Right wrist plain film · AP projection · imaged through cast —

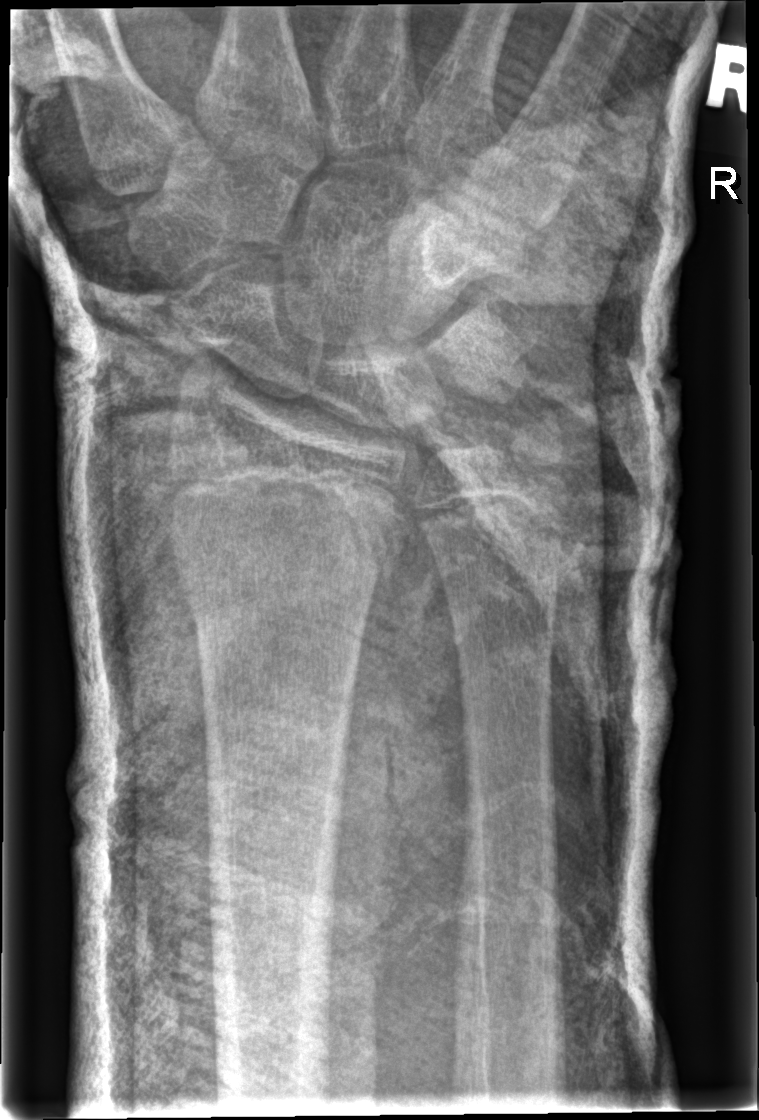 Pixel coordinates, top-left origin, xyxy. AO code 23r-E/2.1; 23u-E/7. One bone fracture at 487,406,574,490.